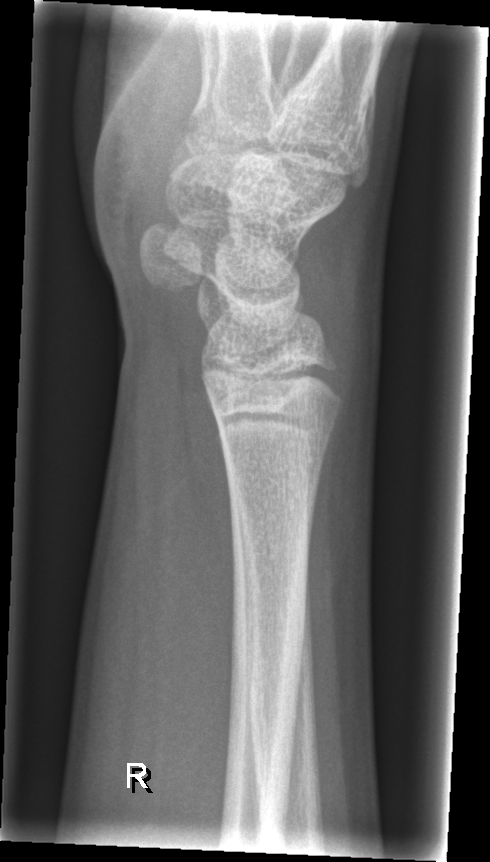
Lateral projection | R wrist plain film | 10.3y F | acquired on Siemens:
No Fx annotated.